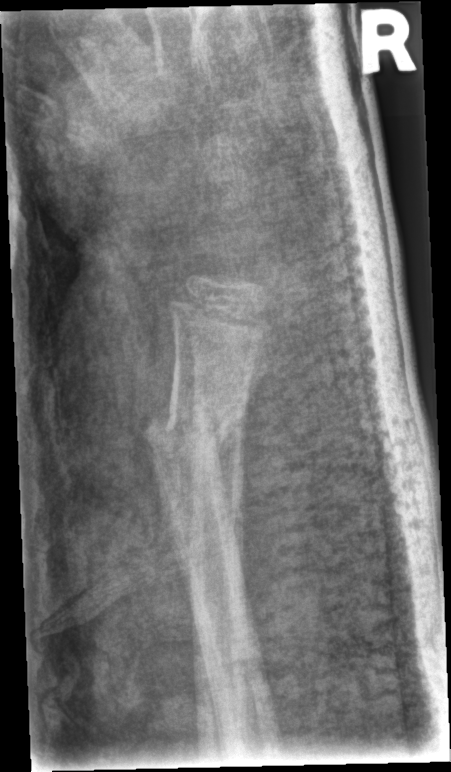

Lateral view | R plain radiograph of the wrist | boy, 6.9 yo | subsequent exam | in cast | Siemens.
FINDINGS — (coordinates are [x1, y1, x2, y2] in image pixels) One fracture at 139,397,250,466.